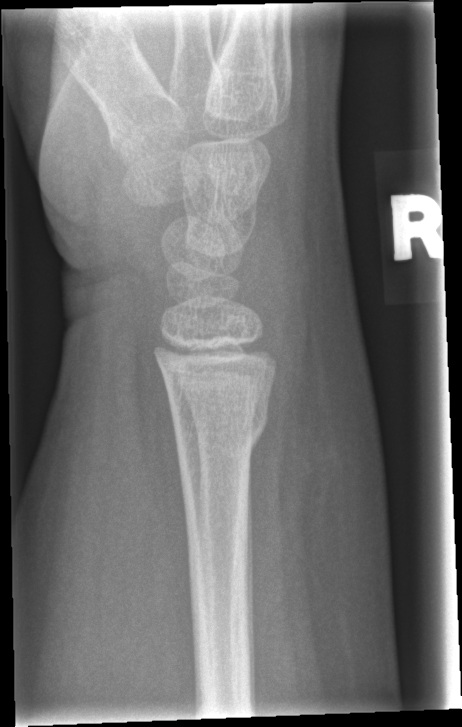

Lateral view | right wrist XR | 8.7-year-old male | initial study:
{
  "_coords": "boxes as x1,y1,x2,y2 (top-left / bottom-right, pixel units)",
  "ao": "23r-M/2.1",
  "fracture": "<170,396>-<271,456>"
}